Left wrist pediatric wrist radiograph · posteroanterior · imaged through cast
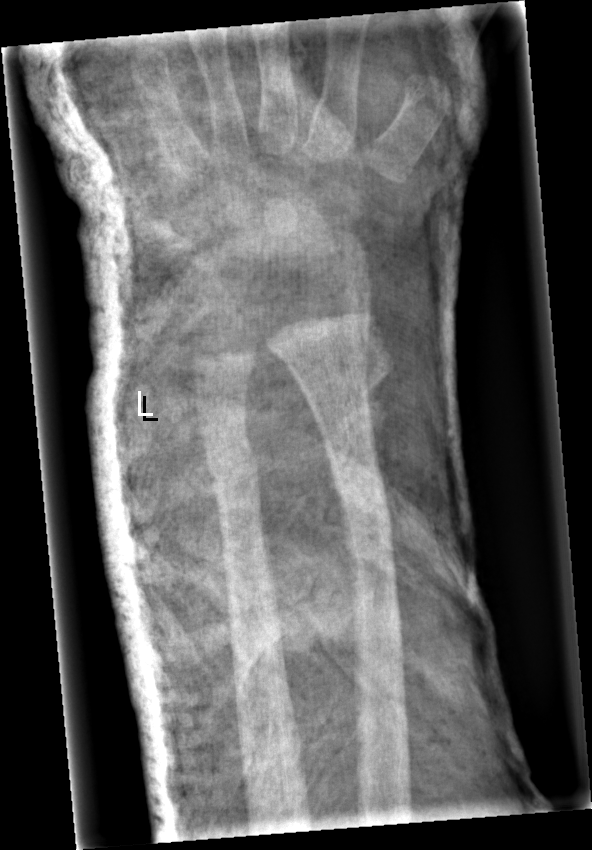

AO/OTA classification: 22-D/2.1. Fracture identified at [201, 432, 263, 493].